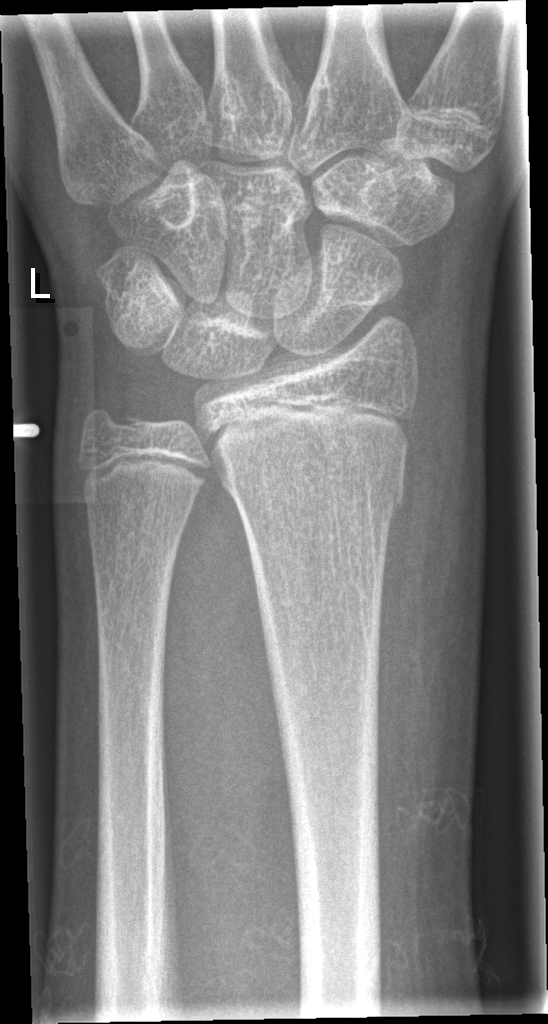
Lt wrist plain film; frontal view; 13.6-year-old girl; 548 by 1024 pixels —
* Coordinates are [x1, y1, x2, y2] in image pixels.
* Bone fracture: 223,444,408,523 | 74,399,154,470.
* Fracture classified AO/OTA 23r-M/3.1; 23u-E/3.